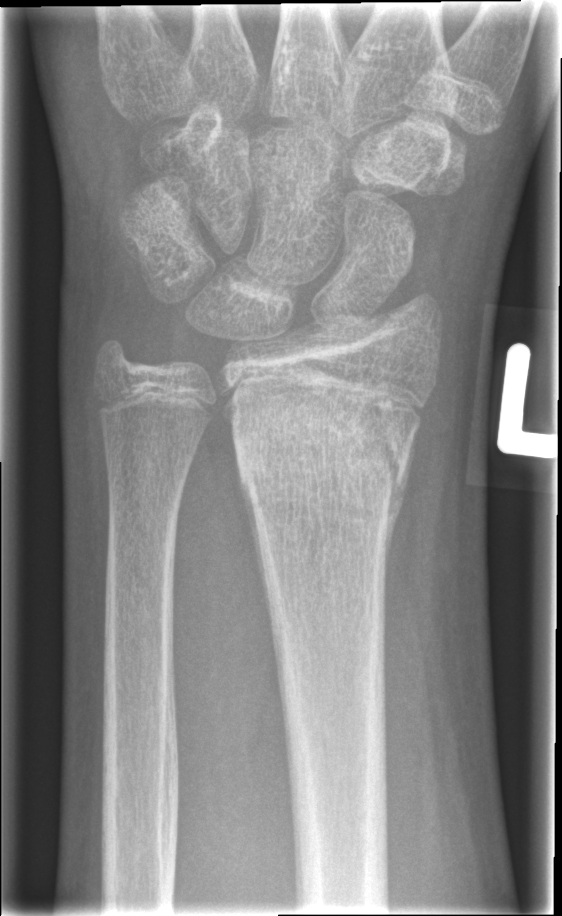
Frontal, Lt wrist plain film, 14.4-year-old boy, follow-up study, 562x916:
Coordinates are [x1, y1, x2, y2] in image pixels. Fracture — [230, 388, 419, 549]. AO code 23r-M/3.1. Periosteal thickening identified at [235, 452, 272, 634] [385, 428, 419, 594]. Osteopenia.